Frontal view, L wrist X-ray, 14y F, 78.9 mm image width
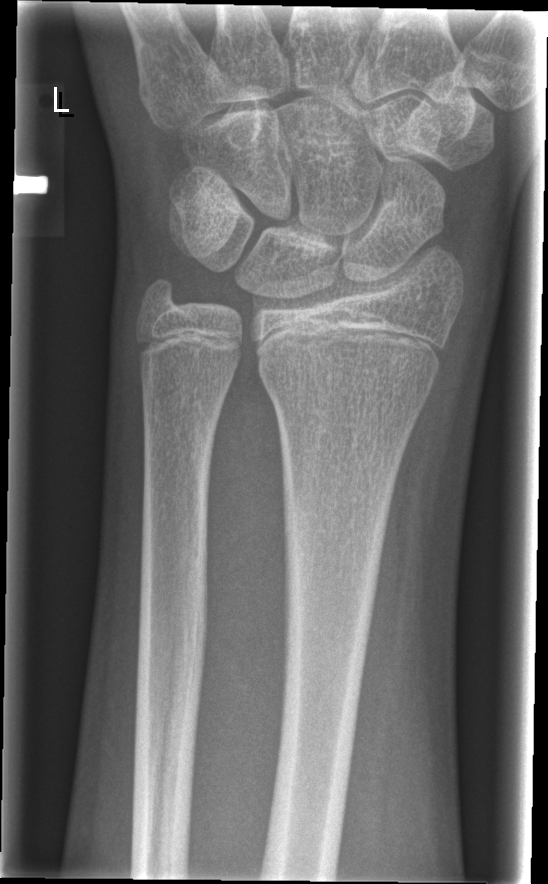

- No fracture annotation.